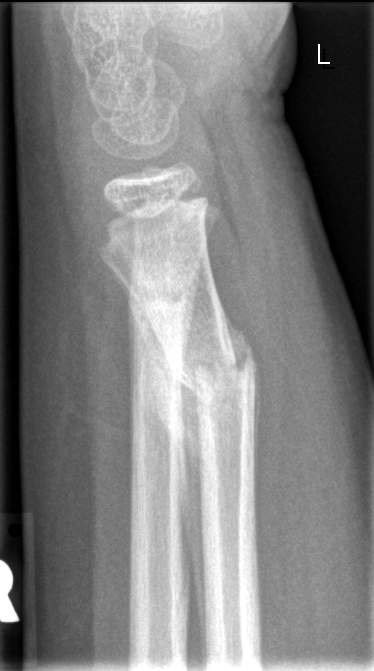
Lt plain radiograph of the wrist · lateral view · 374x671
Pixel coordinates, top-left origin, xyxy.
Bone fracture identified at bbox(162, 347, 263, 407), bbox(123, 272, 200, 322).
Two periosteal new bone at bbox(113, 271, 204, 491); bbox(218, 299, 262, 508).
Osteopenia.
AO/OTA classification: 23-M/3.1.